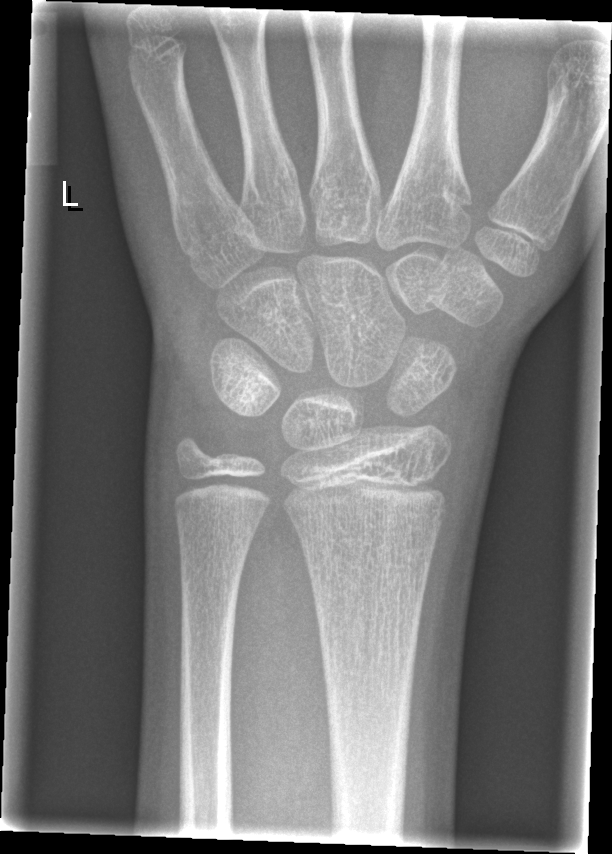 L wrist X-ray · frontal projection · 9.2-year-old female · acquired on Siemens · 612x854 —
Fracture: none labeled.